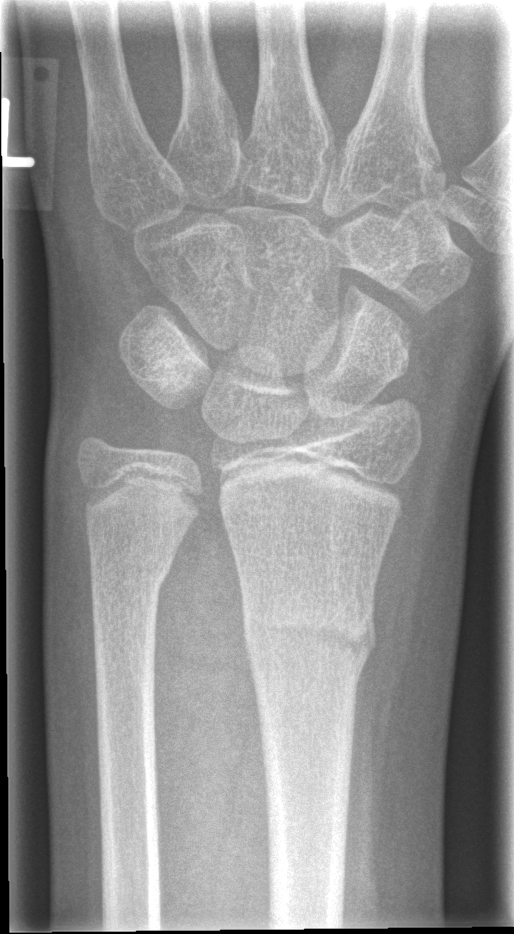
Lt wrist radiograph | posteroanterior view | acquired on Siemens —
Fx — <239,604>-<380,684>; <85,548>-<177,617>.